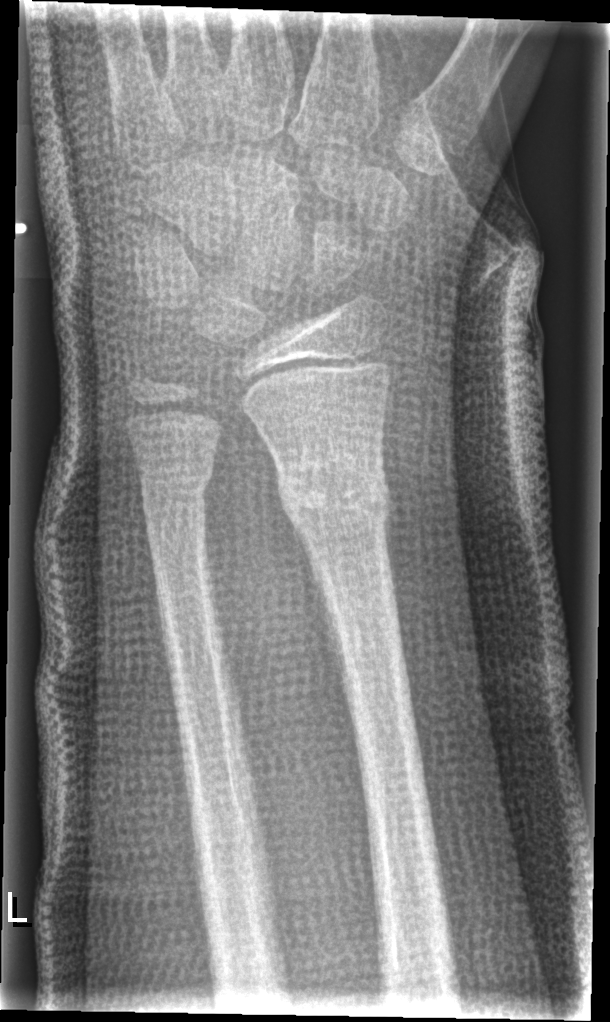 Lt wrist plain film, posteroanterior projection, follow-up, image 87.8 mm wide.
(coordinates are [x1, y1, x2, y2] in image pixels)
fracture: [x1=273, y1=449, x2=395, y2=532] [x1=138, y1=460, x2=215, y2=519]
AO code: 23-M/2.1